Left wrist plain radiograph of the wrist; posteroanterior projection; boy, 11.5 yo.
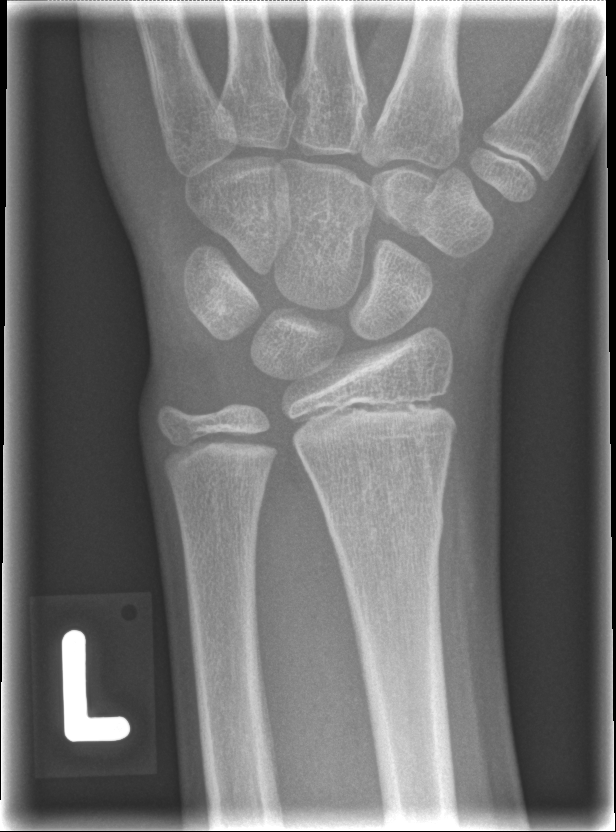 bone fracture: (left=324, top=501, right=447, bottom=555)